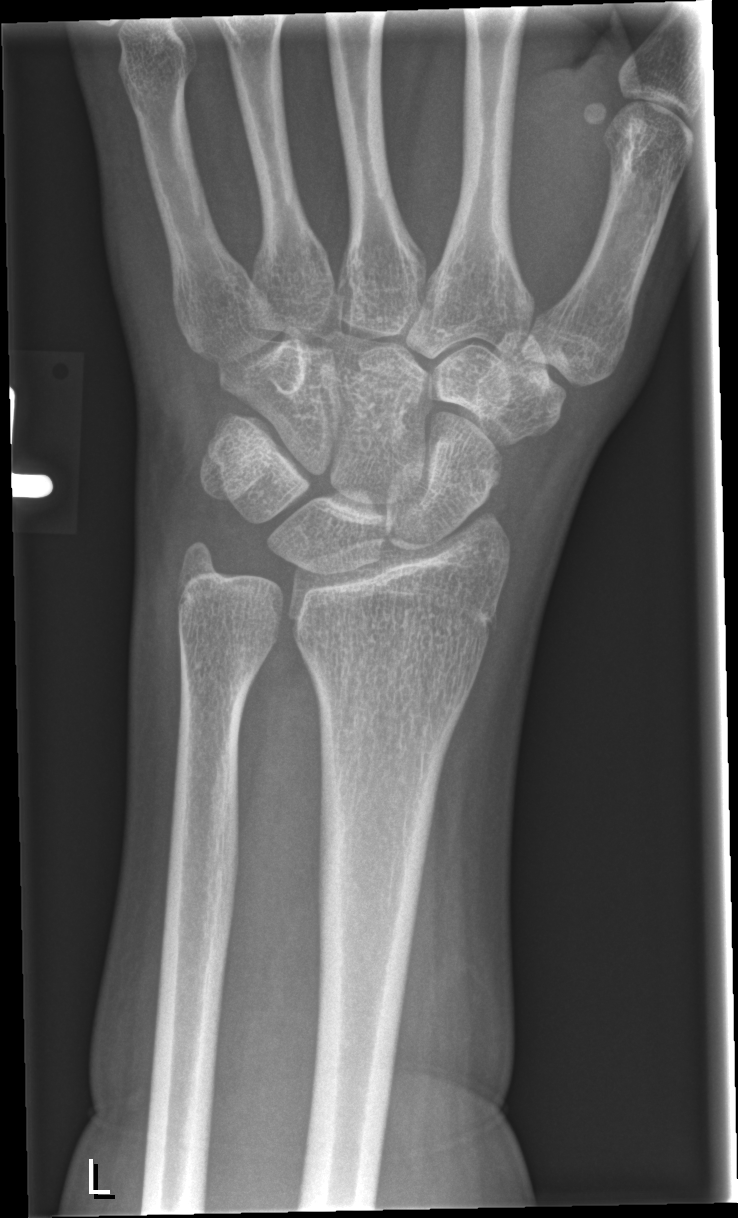 Left wrist plain film; AP projection; 17.1y F.
{"fracture": "none labeled"}